Right wrist plain film · lat
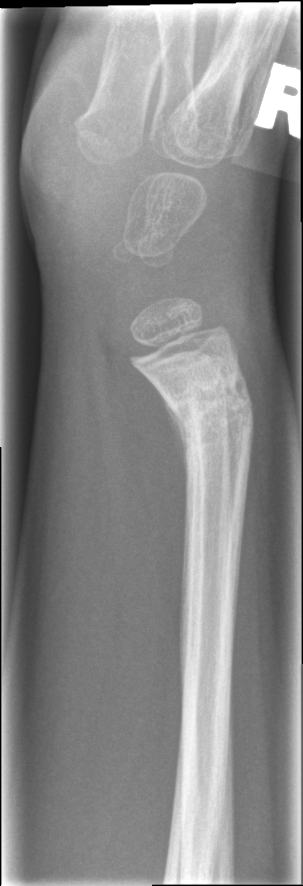

Bone fracture: 164 366 257 446.
One periosteal new bone at 160 392 187 499.
Reduced bone mineral density.
Fracture classified AO/OTA 23r-M/3.1; 23u-M/2.1.